Frontal projection; right wrist pediatric wrist radiograph; 5.3-year-old female; initial study; acquired on Siemens.

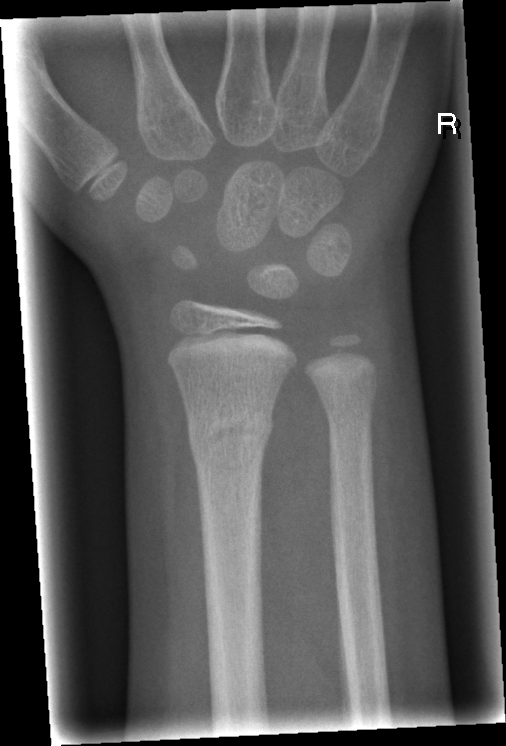
  # pixel coordinates, top-left origin, xyxy
  ao: 23-M/2.1
  fracture: 2 @ 185,399,277,465
  317,379,381,429